Posteroanterior view, Rt plain radiograph of the wrist, 9.4y F, index exam
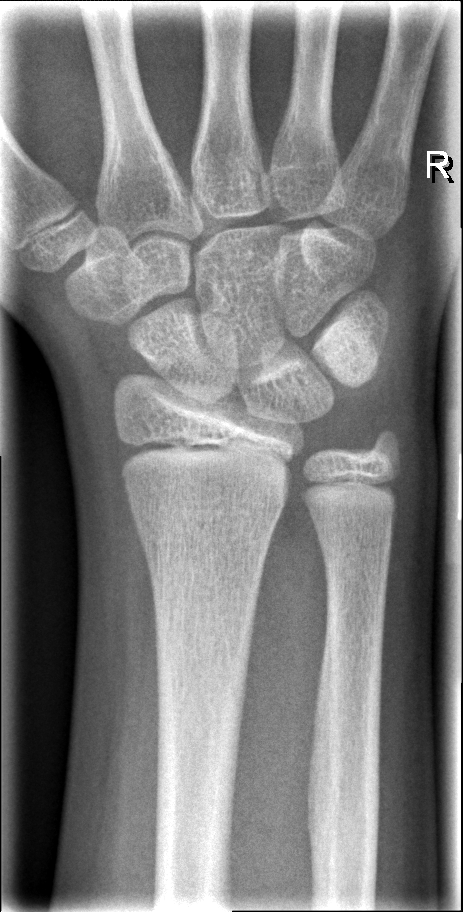 {
  "fracture": "none labeled"
}